PA/AP · right wrist plain radiograph of the wrist · cast in situ · detector: Siemens · image size 722x1062 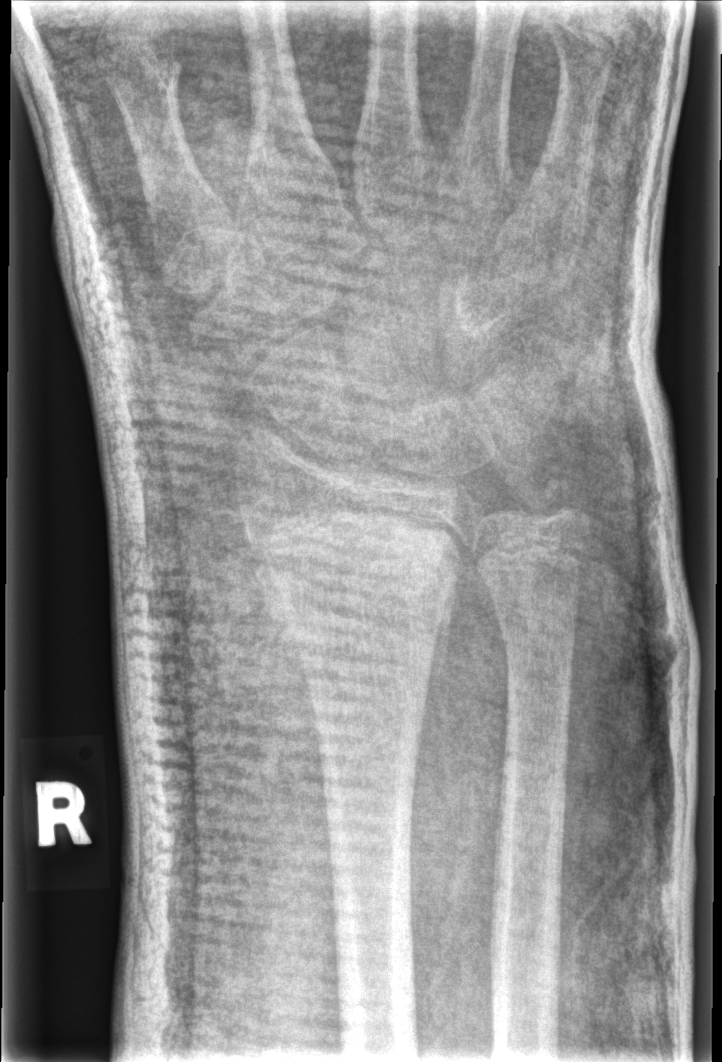
- Fracture classified AO/OTA 23r-E/2.1; 23u-E/7.
- Two Fx at [236, 498, 480, 592], [534, 475, 596, 543].